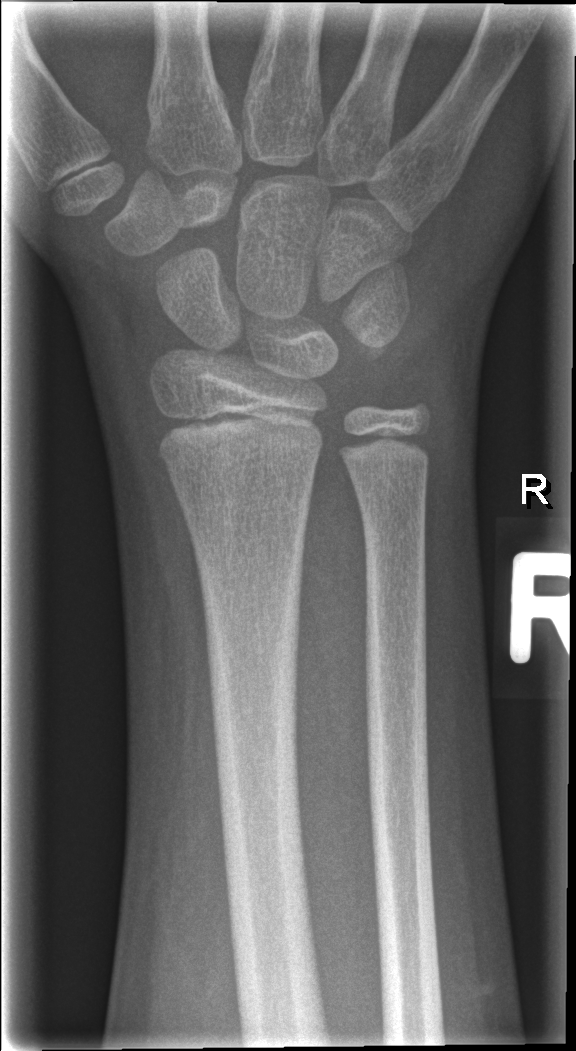 R wrist XR; PA; pediatric patient (male, age 11.6); detector: Siemens.
Q: Locate any fractures.
A: No fracture bounding box